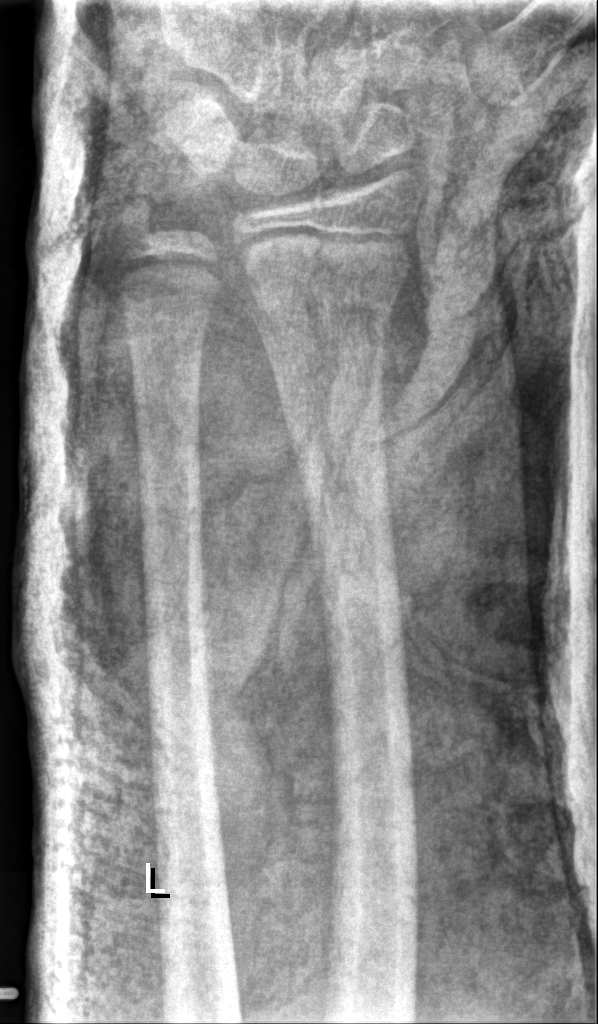
Posteroanterior projection, Lt plain radiograph of the wrist, female, 10.9 yo, subsequent exam, acquired on Siemens, image size 598x1024 —
Boxes as x1,y1,x2,y2 (top-left / bottom-right, pixel units).
AO/OTA classification: 23r-M/3.1; 23u-E/7.
One Fx at bbox(241, 263, 408, 345).